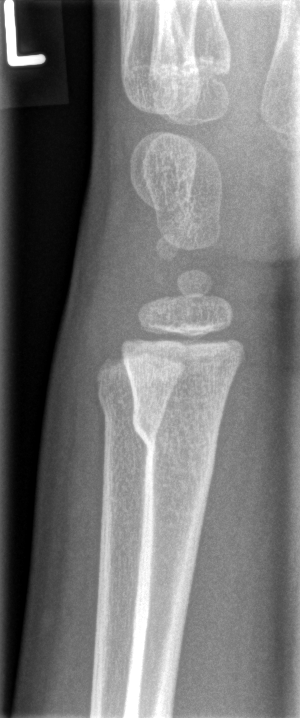

Lateral | Lt wrist radiograph | 6.9-year-old boy | index exam | 43.2 mm image width
{"_coords": "bounding boxes in image-pixel xyxy", "fracture": "2 @ (left=128, top=390, right=223, bottom=478) (left=93, top=378, right=170, bottom=436)"}